Left wrist plain film; lateral view; 11.5-year-old male; follow-up

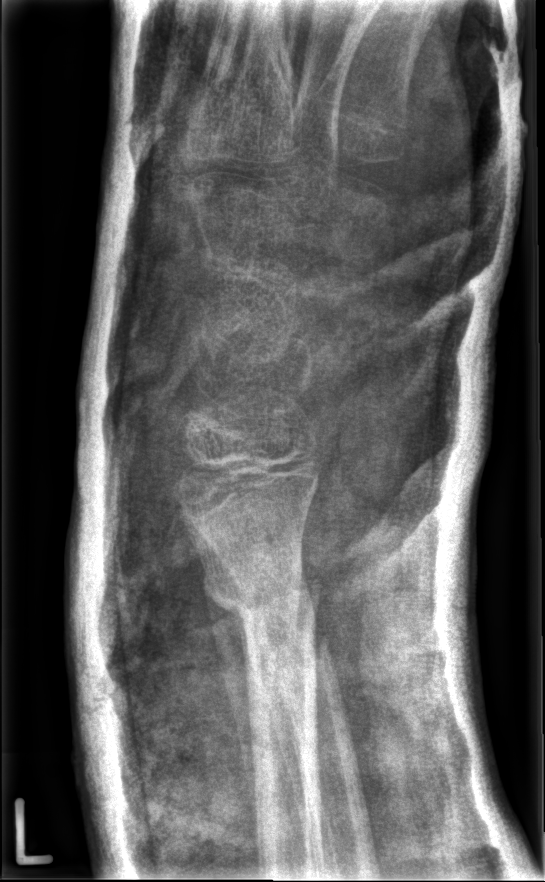   osteopenia: present
  fracture: 201 570 322 646
  ao: 23-M/3.1; 23u-E/7
  periostealreaction: 1 @ 206 591 256 831